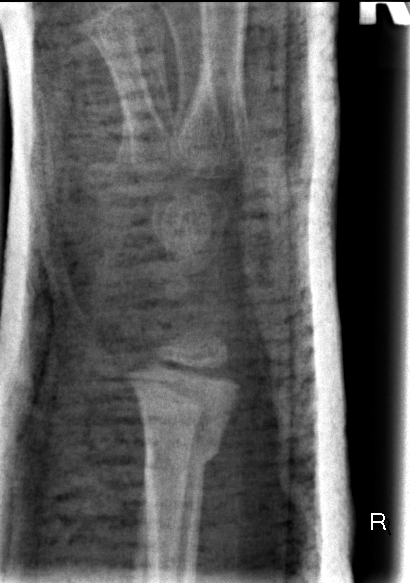
Lat | R wrist radiograph | male, 4.5 yo
Fx: 1 @ <138,437>-<225,483>